Posteroanterior view; Rt wrist plain film; age 6.3 y, boy
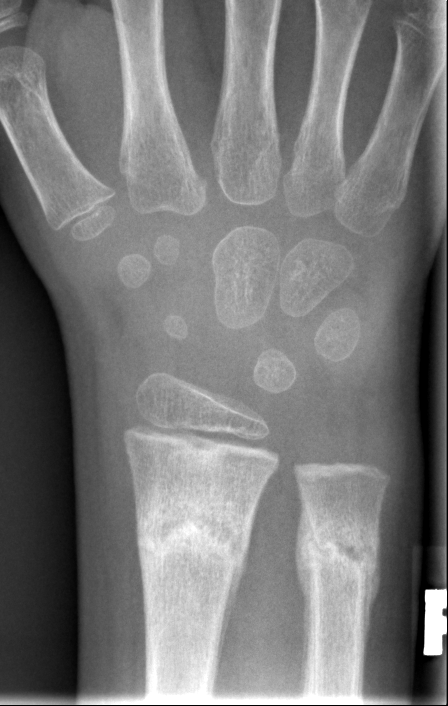
Q: Is there periosteal reaction?
A: Periosteal reaction — [213, 496, 260, 694] [295, 494, 317, 702] [364, 535, 382, 653]
Q: Bone density?
A: Osteopenia
Q: Locate any fractures.
A: Two fractures at [129, 490, 256, 581], [295, 512, 380, 603]